Lateral | right wrist X-ray | 10.9y M | follow-up study | cast in situ | image width 76.9 mm | image size 534x1068 —

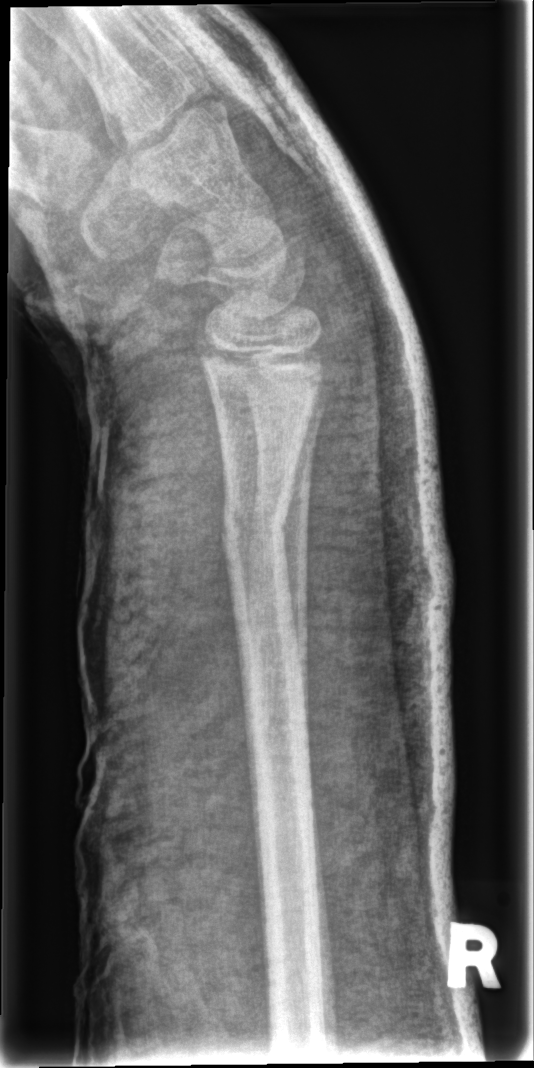 Fracture classified AO/OTA 23r-M/3.1; 23u-E/7.
Fracture — 214 494 296 559.